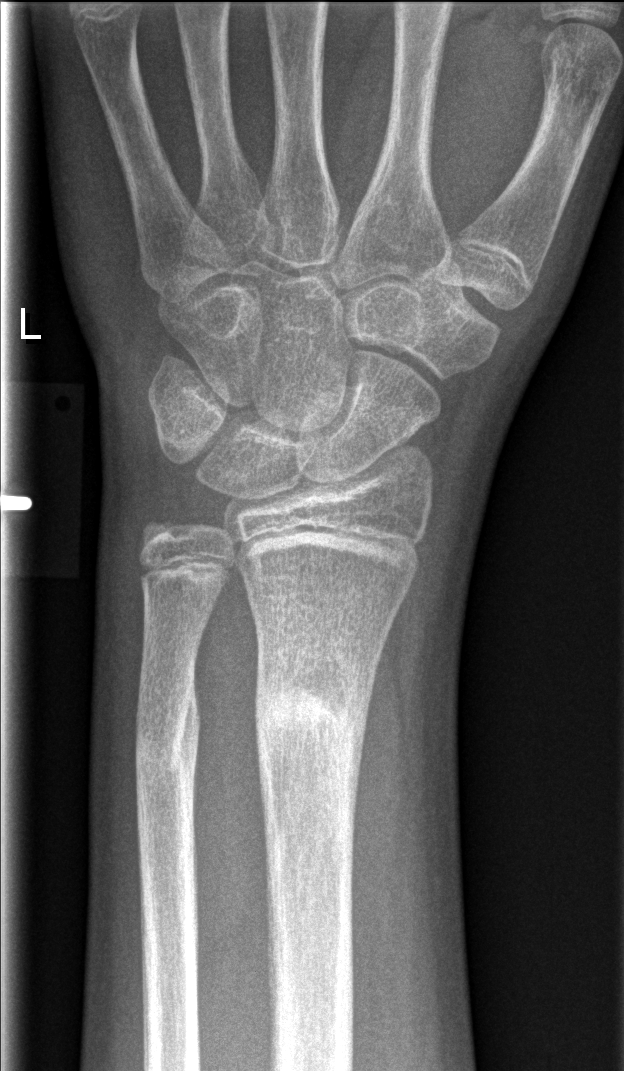

Left wrist X-ray; PA projection; 13.3y M —
• Fracture classified AO/OTA 23-M/3.1; 23u-E/7.
• Fractures — (251, 674, 371, 764) (133, 691, 203, 796) (136, 508, 195, 557).
• Osteopenic.